AP, right wrist X-ray, 9.2y M, detector: Siemens, 81.2 mm image width.

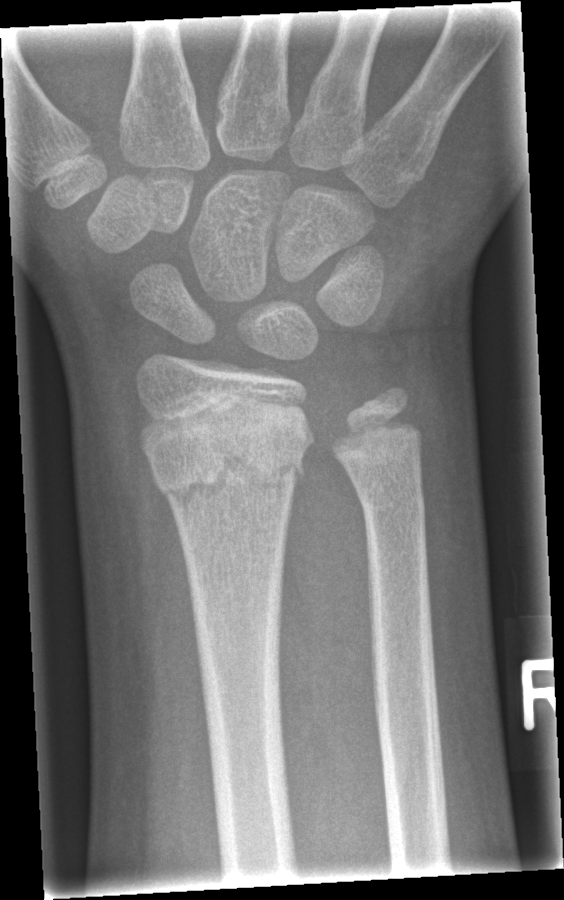 Bone fracture: bbox(146, 426, 312, 513); bbox(350, 465, 431, 537). Fracture classified AO/OTA 23r-M/3.1; 23u-M/2.1.